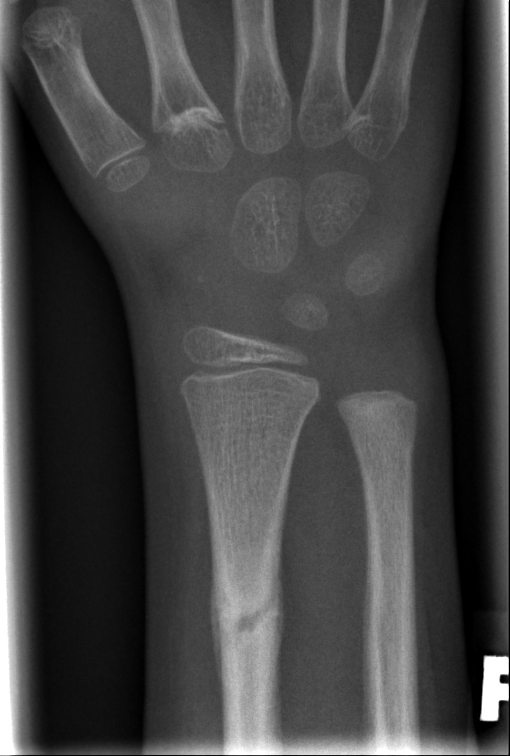
Right wrist radiograph | frontal | follow-up study | Siemens | image 73.4 mm wide | 510 by 756 pixels —
FINDINGS: AO/OTA classification: 22r-D/2.1; 23u-M/2.1. Fracture identified at (left=211, top=560, right=286, bottom=669); (left=340, top=393, right=421, bottom=462). Reduced bone mineral density.